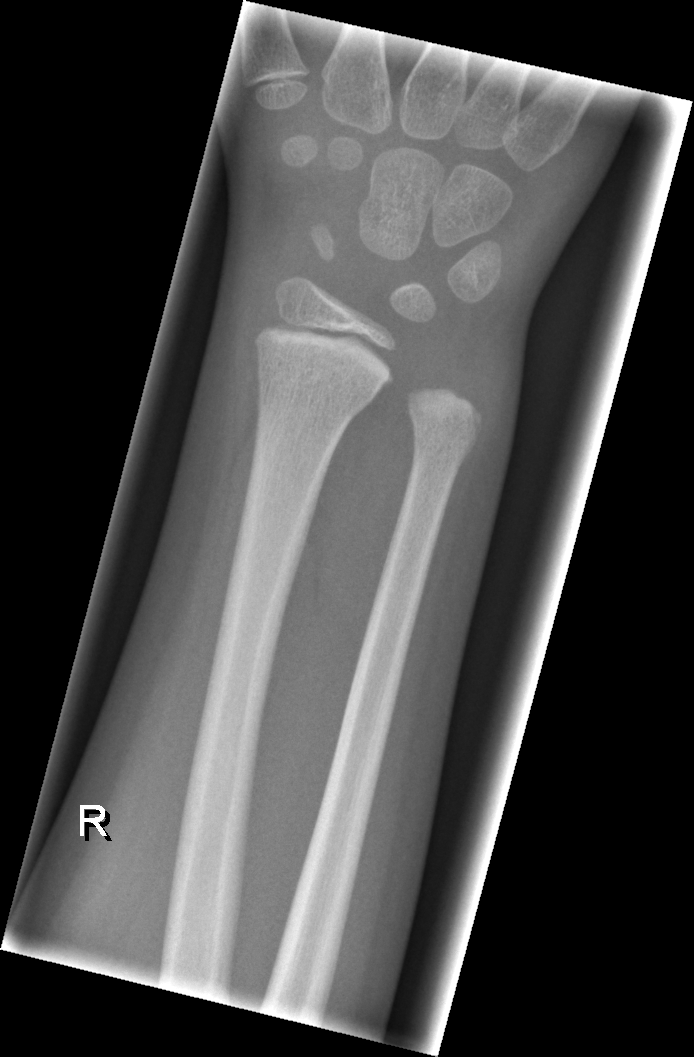

PA projection | right wrist plain film | 6.6y M.
* Fracture classified AO/OTA 23-M/2.1.
* Fx — 253 370 376 436
  408 411 481 462.